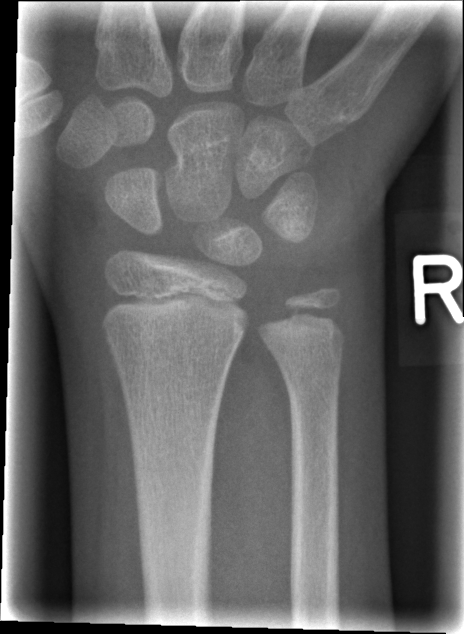

Rt plain radiograph of the wrist; frontal view; age 8.7 y, female; 464 by 634 pixels
* Fracture classified AO/OTA 23r-M/2.1.
* Fracture: present but not clearly seen in this view.